Right wrist X-ray · lat projection · 13.1-year-old boy · presentation radiograph · image size 419x930 — 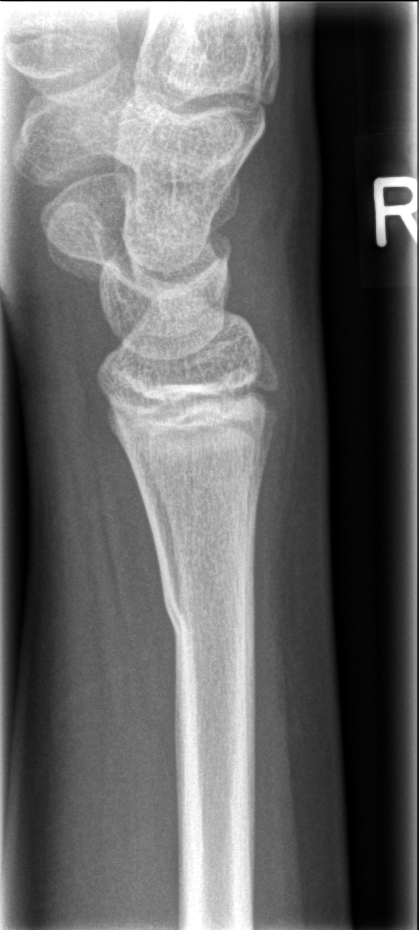

Q: Any fracture seen?
A: Fx identified at (157, 572, 260, 649)
Q: What is the AO/OTA classification?
A: Fracture classified AO/OTA 23r-M/2.1